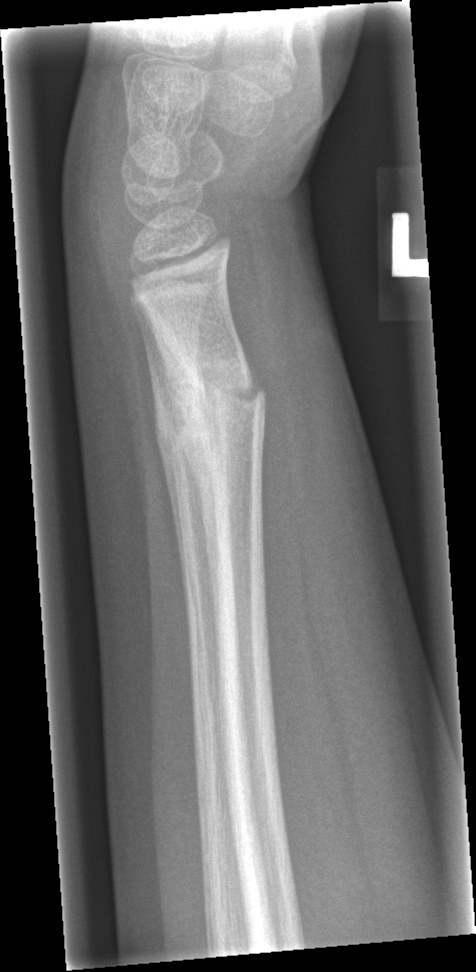 Left pediatric wrist radiograph; lateral view; follow-up
Periosteal new bone: bbox(134, 294, 219, 645). AO code 23-M/3.1. Fx — bbox(152, 352, 267, 460).